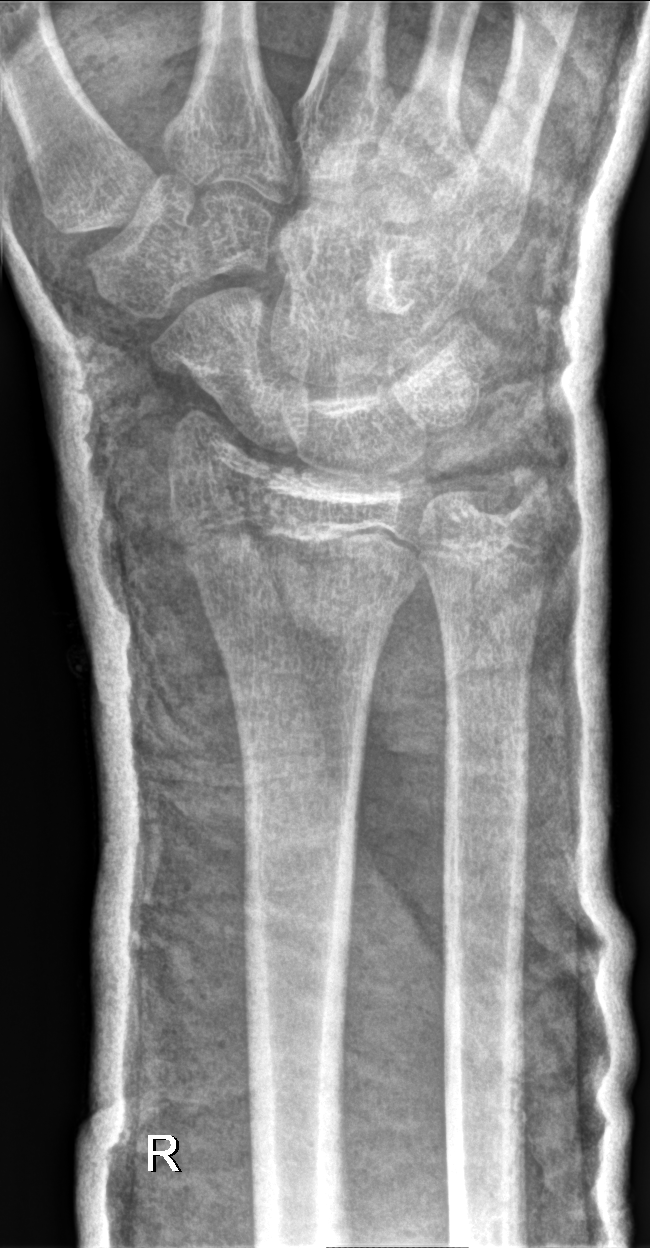

Frontal projection, R wrist radiograph, 16.2-year-old male, follow-up study, cast in situ, detector: Siemens, image width 93.6 mm:
(bounding boxes in image-pixel xyxy)
AO code = 23r-M/3.1; 23u-E/7
Fx = bbox(184, 541, 427, 614), bbox(488, 457, 560, 527)